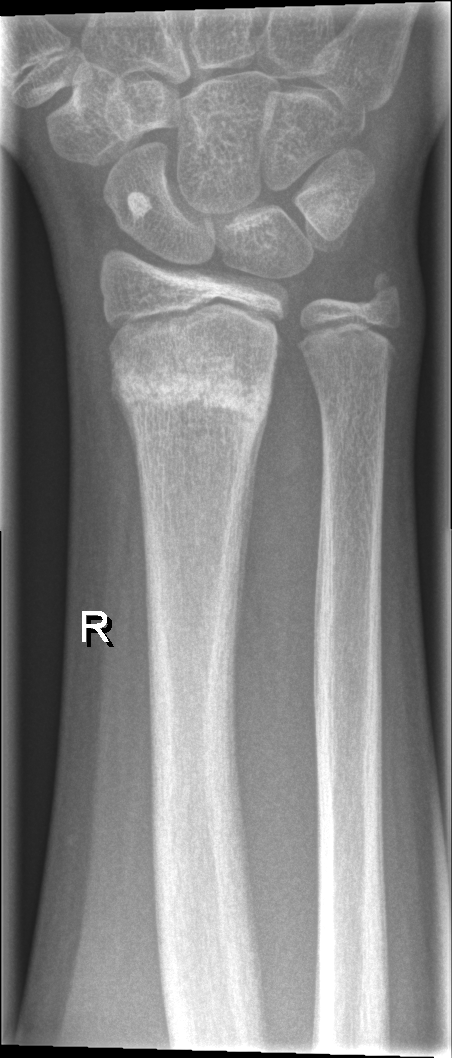
Right wrist X-ray, PA/AP, follow-up study, 452 by 1058 pixels.
- AO code 23r-M/3.1; 23u-E/7.
- Fracture: [106, 333, 277, 434] [357, 265, 408, 319].
- Osteopenia.
- Bone variant: [125, 188, 156, 224].